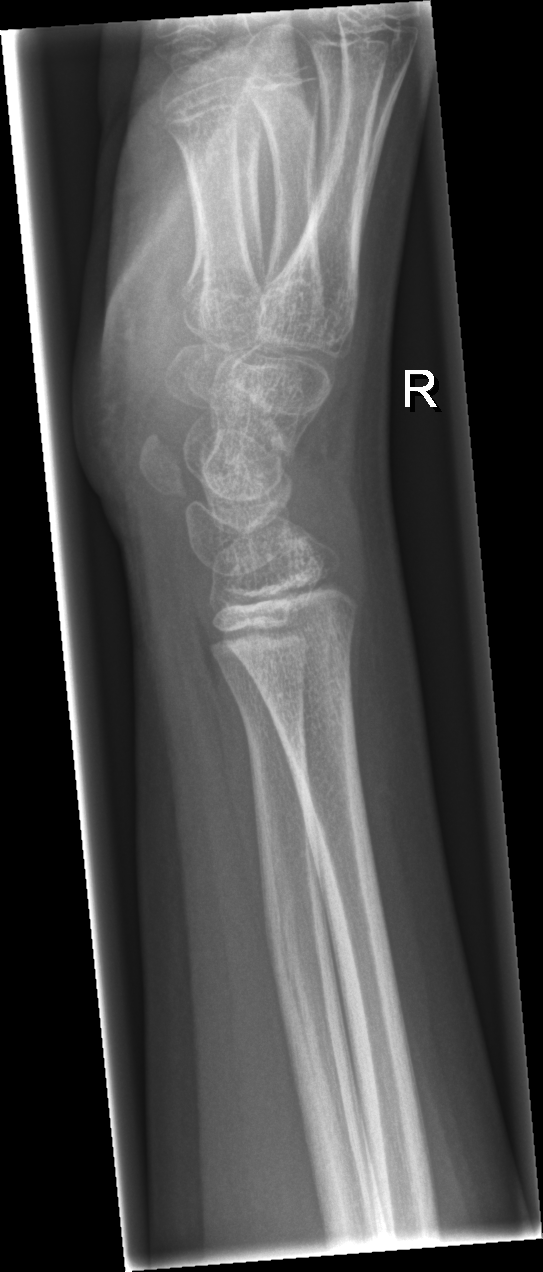 Lateral projection; R wrist plain film; 11.9y M; 543 by 1272 pixels.
Fracture: none labeled. Reduced bone mineral density.